Frontal projection | Lt wrist XR | index exam | 74.7 mm image width | 519 x 792 px —

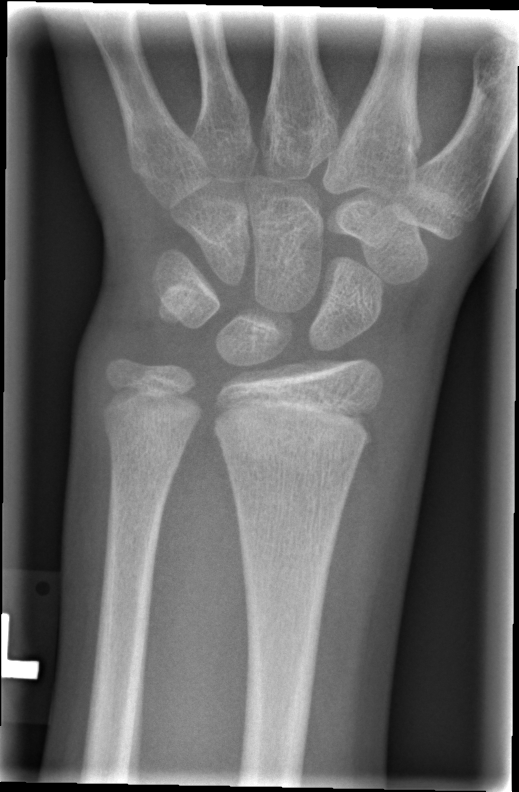
{
  "fracture": "2 @ 213 392 378 479\n  99 408 192 482"
}